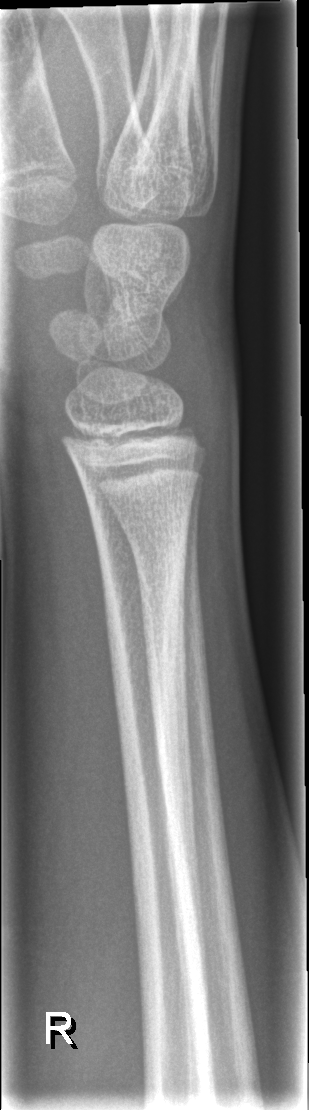
Lateral projection | Rt pediatric wrist radiograph | 9.3y M.
FINDINGS: Fx: none.